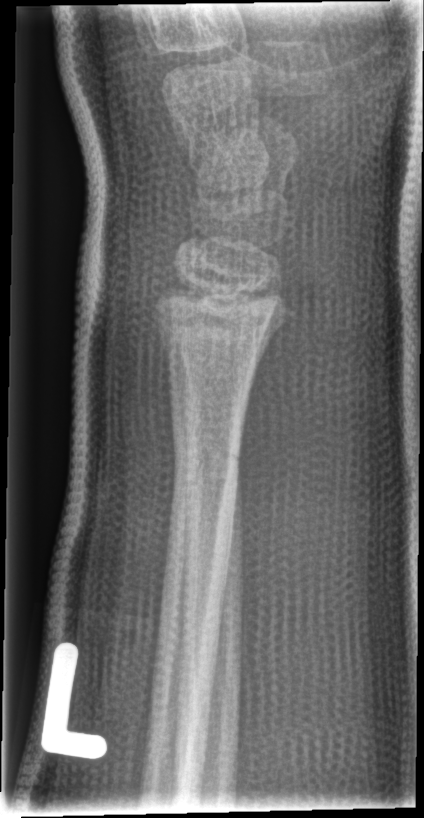

Lt wrist XR, lateral view, follow-up study, imaged through cast:
Findings: AO/OTA classification: 23r-M/3.1. Fracture identified at <170,428>-<247,481>.